Rt wrist radiograph; AP view; age 7.7 y, male —

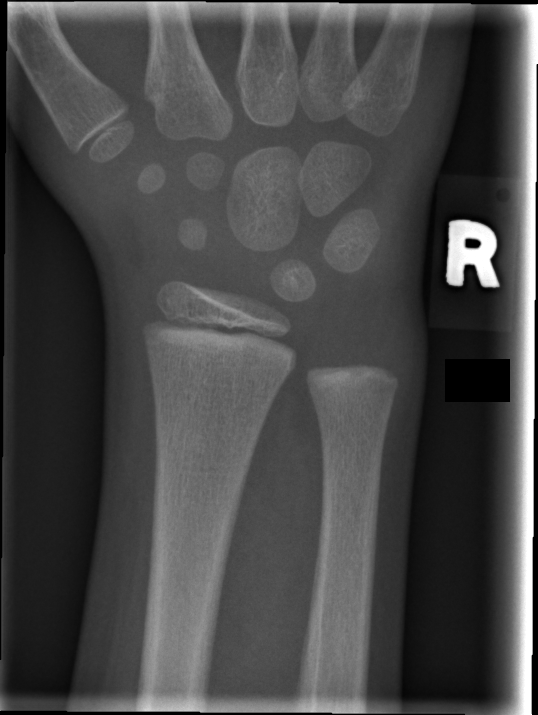
- No fracture labeled.